Lat, Lt wrist plain film, follow-up study, image 67.4 mm wide 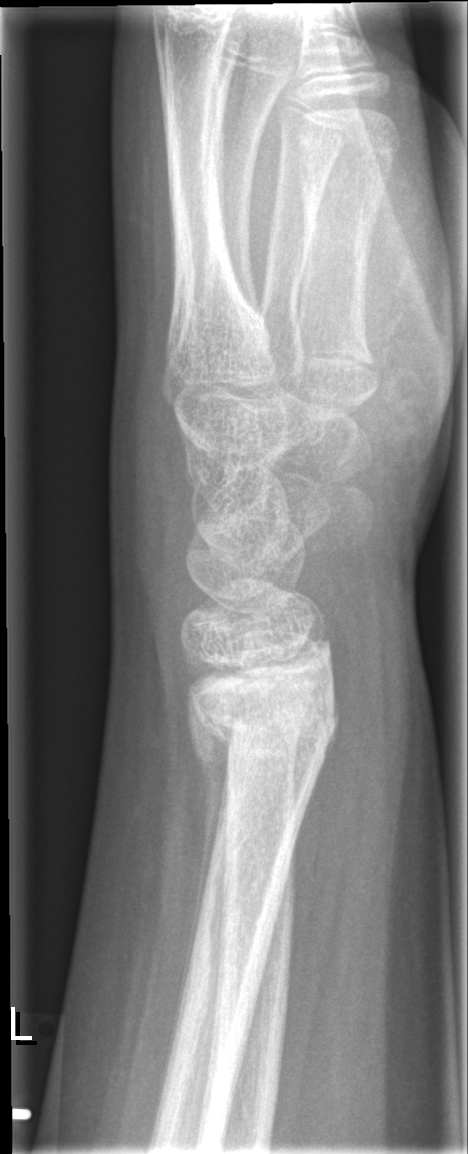
periosteal thickening = 1 @ (186, 697, 233, 939)
AO/OTA = 23r-M/3.1; 23u-E/7
fracture = (190, 674, 341, 765)
osteopenia = present